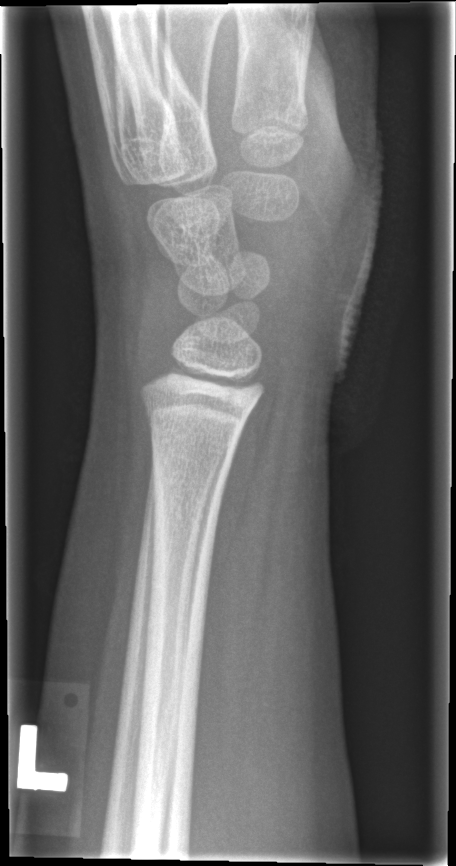 Lat, left wrist X-ray, initial study, 456 x 866 px.
No fracture bounding box.